Lat view | left pediatric wrist radiograph | boy, 10.1 yo 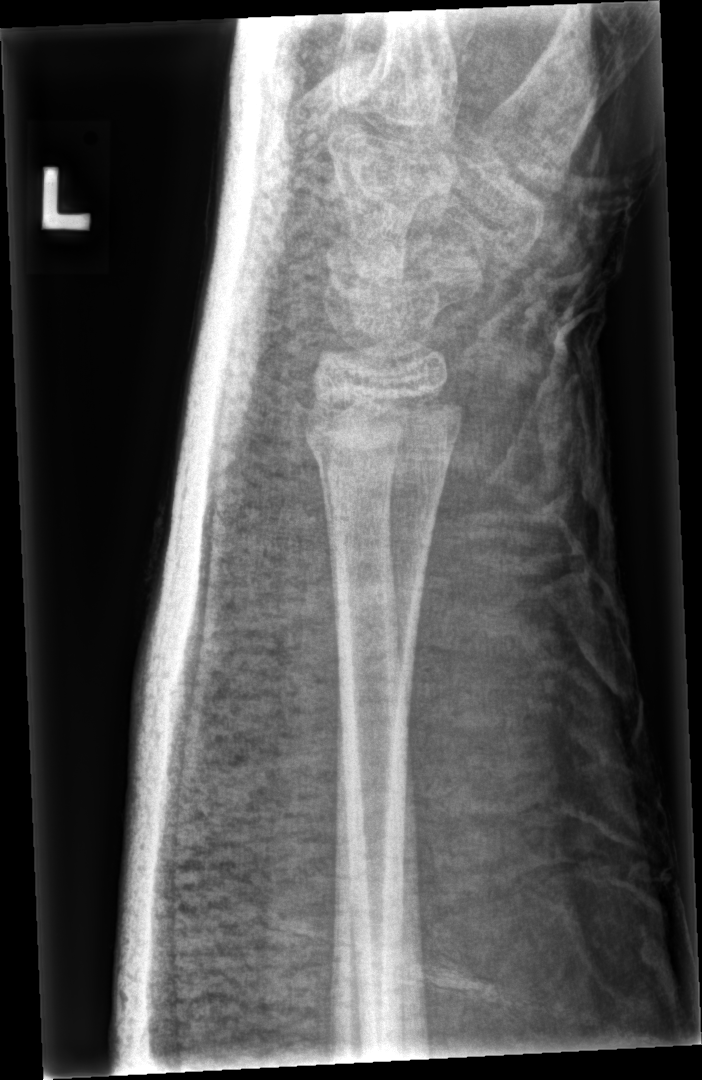 AO/OTA: 23r-E/2.1; 23u-M/2.1; 23u-E/7
Fx: 1 @ bbox(295, 378, 469, 490)